Left wrist radiograph | lat view | male, 10.7 yo | cast present | 739 by 1260 pixels:

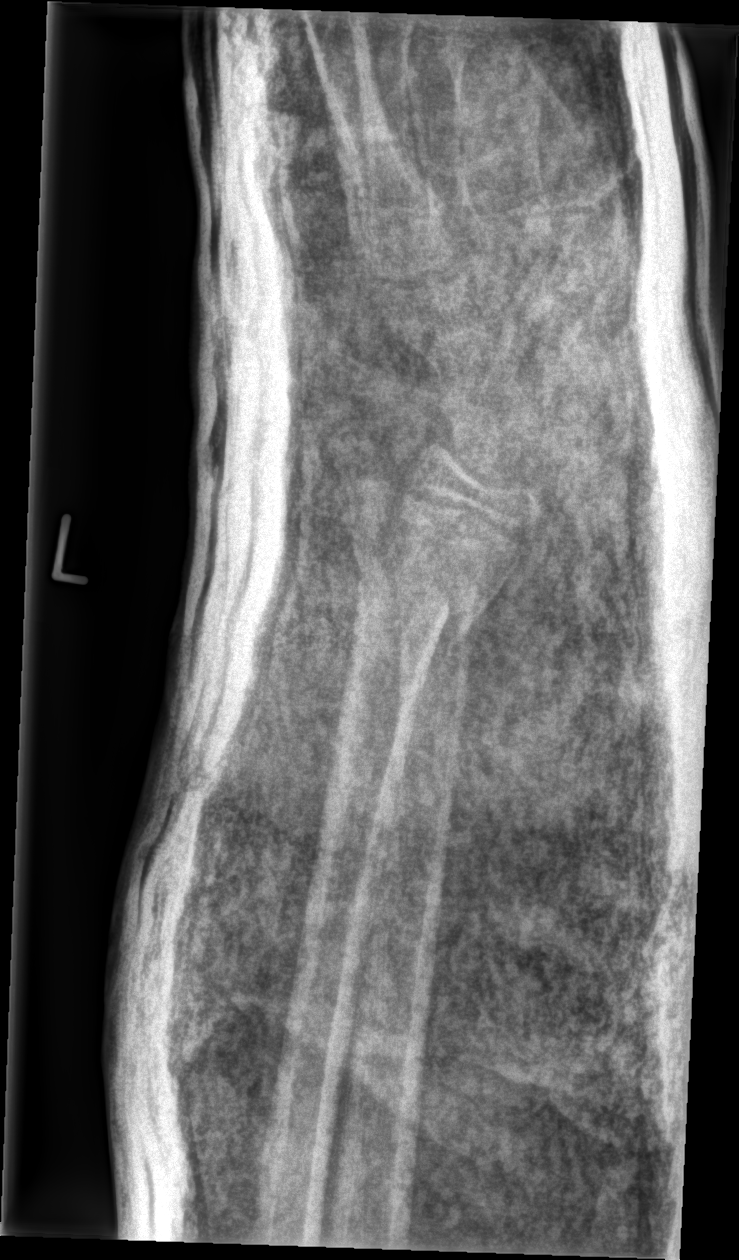 FINDINGS: (boxes as x1,y1,x2,y2 (top-left / bottom-right, pixel units)) Fracture identified at 344 557 477 662.